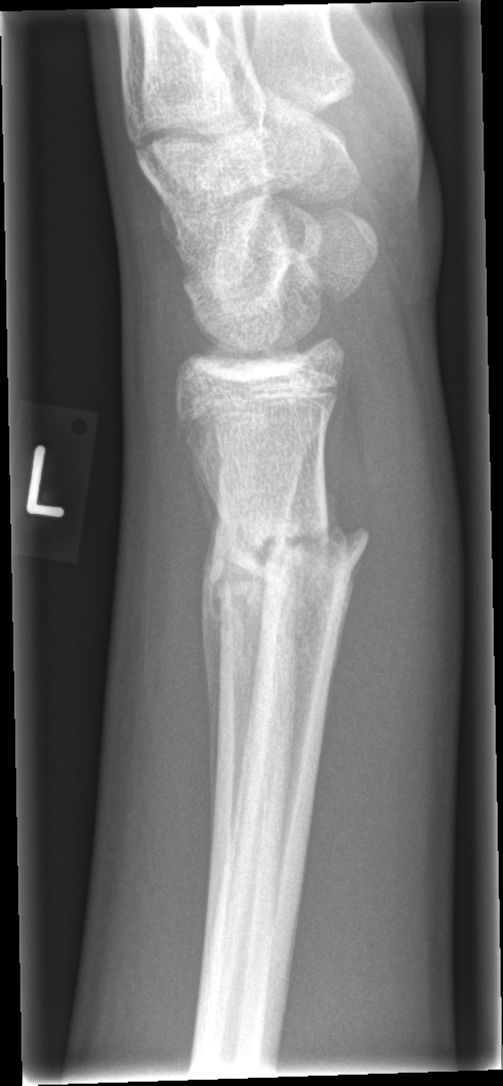
Left wrist plain film, lateral, subsequent exam, Siemens, 72.4 mm image width
- Pixel coordinates, top-left origin, xyxy.
- AO code 23-M/3.1; 23u-E/7.
- Fracture identified at <187,487>-<374,729>.